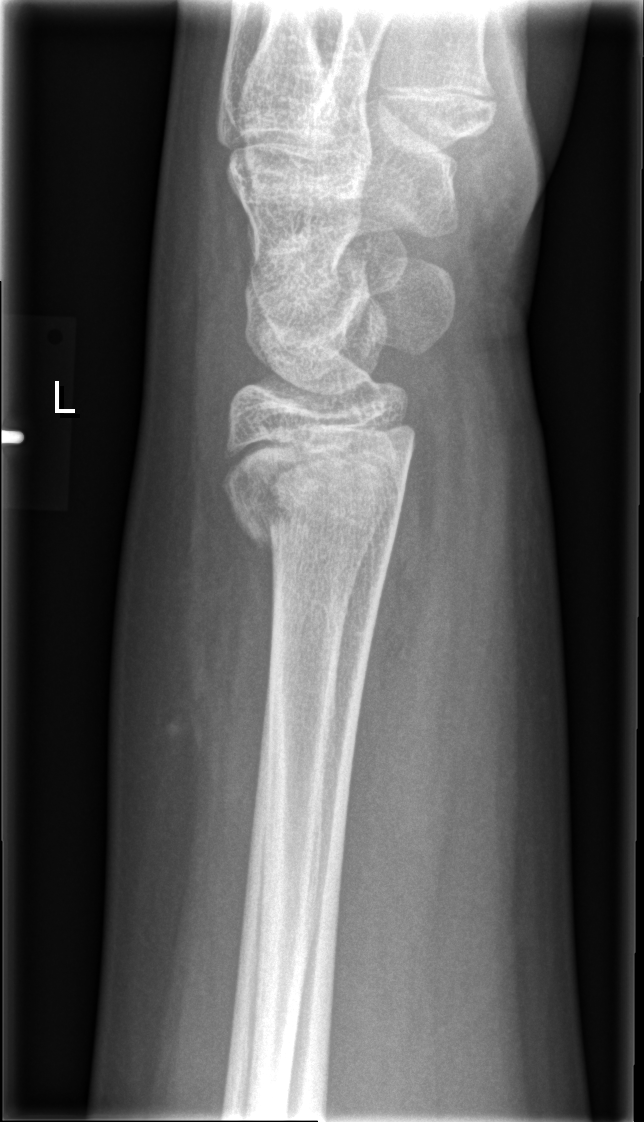

L plain radiograph of the wrist; lat; image width 92.7 mm
Pronator quadratus fat-pad sign identified at (left=342, top=446, right=442, bottom=820). One Fx at (left=221, top=460, right=412, bottom=563). Soft tissue abnormality identified at (left=107, top=459, right=273, bottom=819).